PA/AP; left wrist X-ray; image 79.3 mm wide:
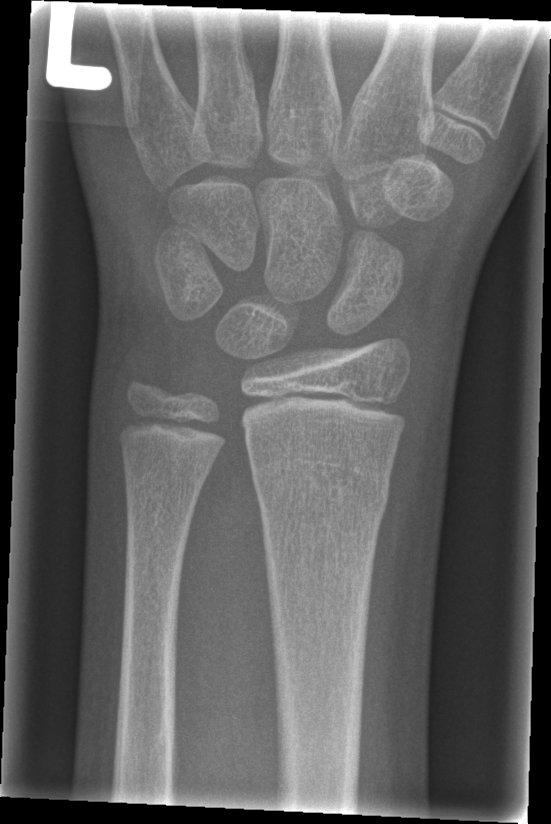
# boxes as x1,y1,x2,y2 (top-left / bottom-right, pixel units)
fracture: 1 @ (left=252, top=459, right=393, bottom=517)